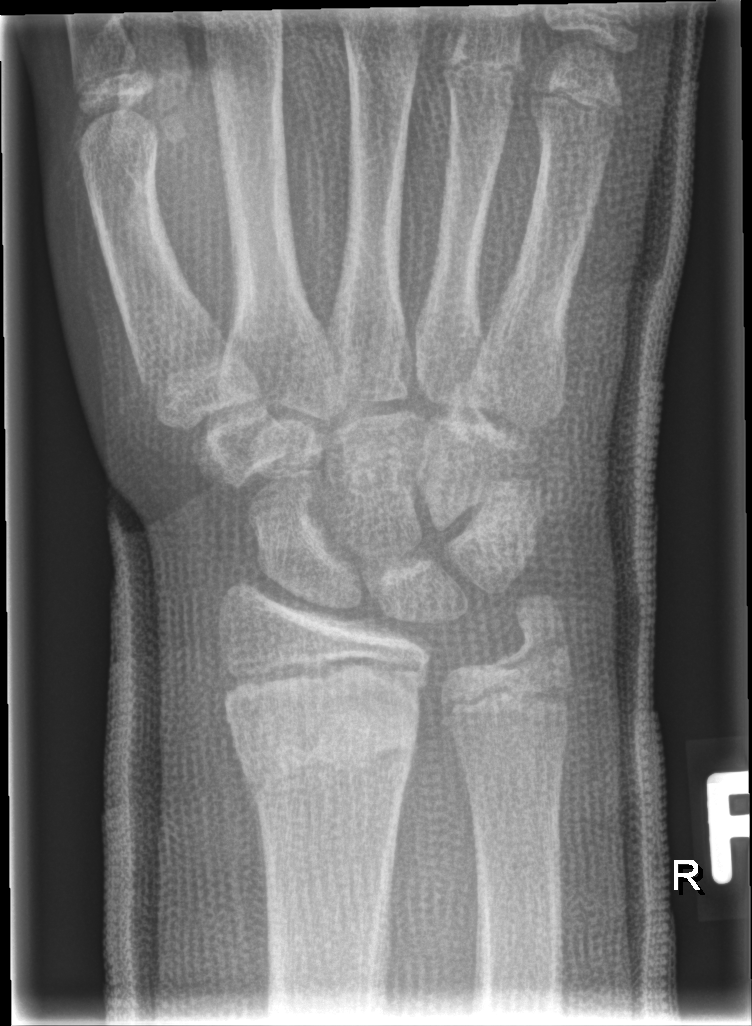

Right wrist pediatric wrist radiograph; posteroanterior; male, 14.7 yo; acquired on Siemens
FINDINGS: Two fractures at [230, 711, 422, 804]; [477, 592, 568, 676]. AO/OTA classification: 23r-M/3.1; 23u-E/7.